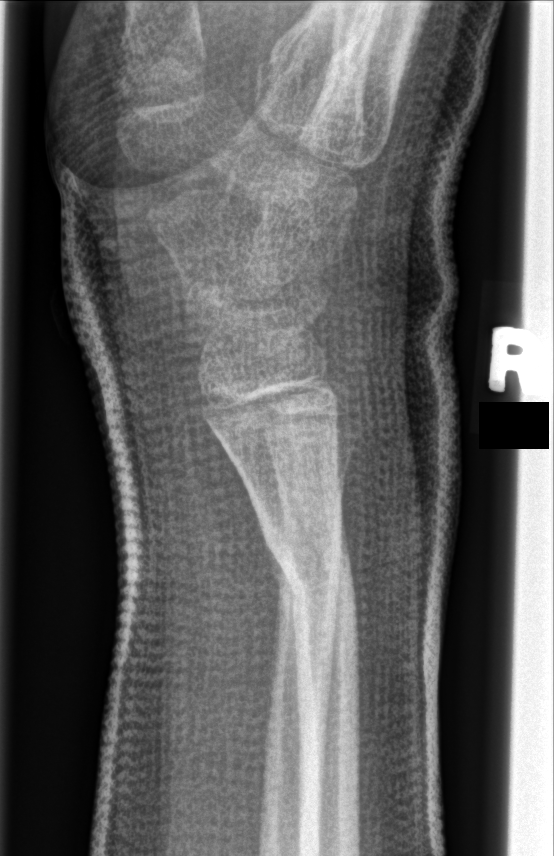 Lateral, R wrist plain film, in cast:
FINDINGS — (boxes as x1,y1,x2,y2 (top-left / bottom-right, pixel units)) Periosteal reaction — 263 532 298 671. AO code 23-M/2.1. Fracture identified at 258 517 347 612.